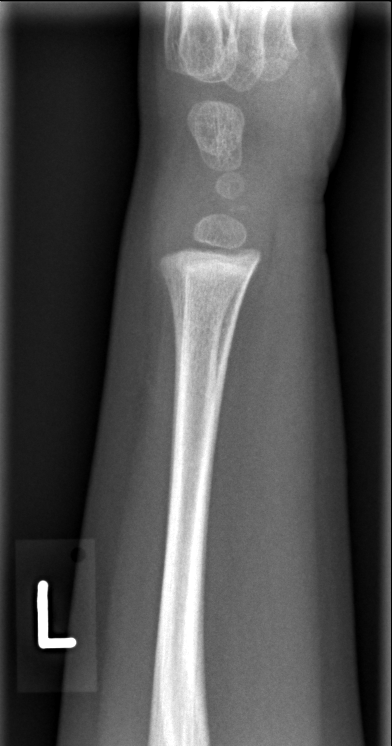

Left wrist radiograph | lateral projection | presentation radiograph
Fracture: none labeled.